Rt wrist XR | lat | acquired on Siemens.

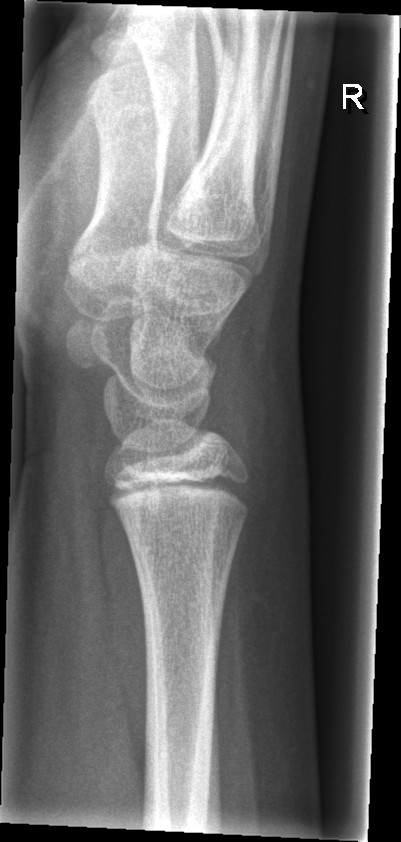

• No fracture annotation.